Lt wrist XR | frontal | pediatric patient (boy, age 13) | equivocal findings | image 89.6 mm wide

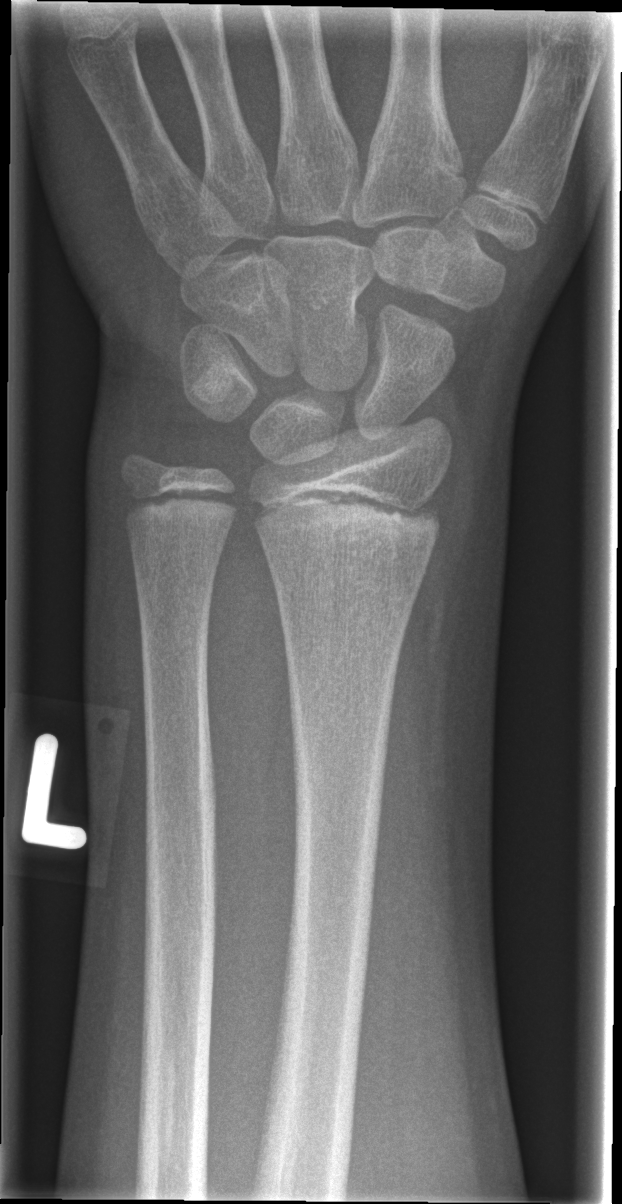
Fx: none labeled